Right wrist radiograph; lateral view; male, 12 yo; follow-up study —
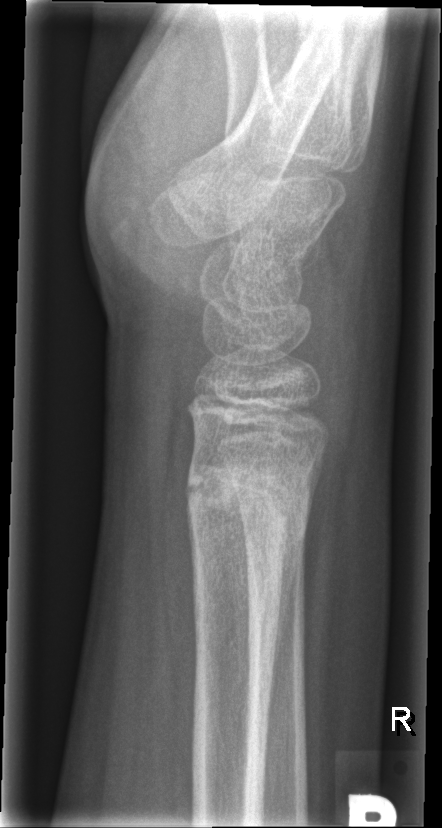

- Bounding boxes in image-pixel xyxy.
- AO/OTA classification: 23r-M/3.1; 23u-E/7.
- Fracture: (183, 458, 317, 541).